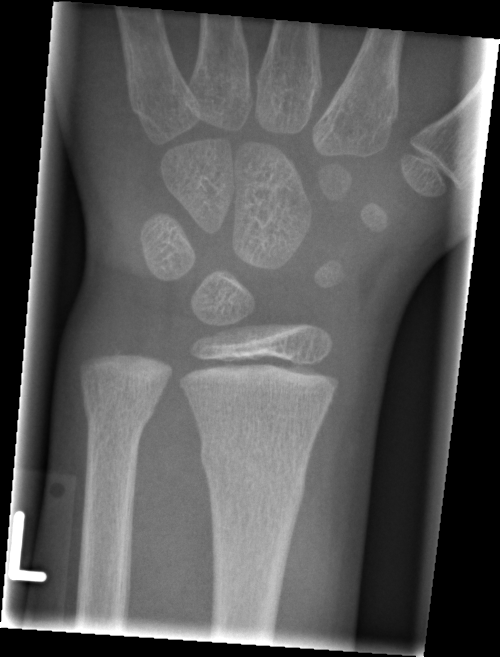 Frontal projection | left pediatric wrist radiograph
Coordinates are [x1, y1, x2, y2] in image pixels. Two bone fractures at 197 434 310 497; 82 395 157 437. AO code 23-M/2.1.